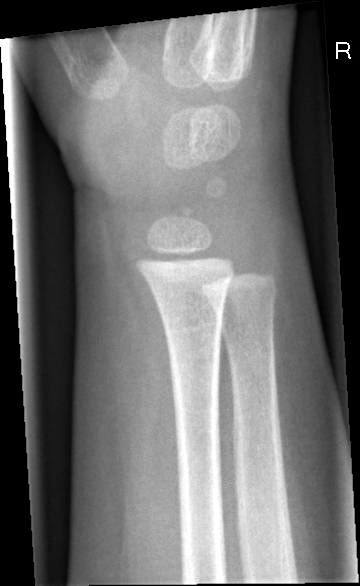 Rt wrist radiograph, lat, age 1.9 y, girl, 51.8 mm image width.
No fracture annotation.